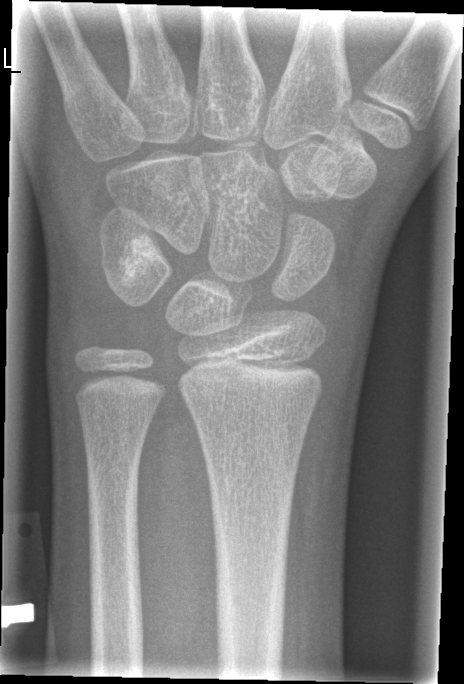 Frontal projection | Lt wrist plain film | 9.9y F | acquired on Siemens.
FINDINGS: Fx: none.